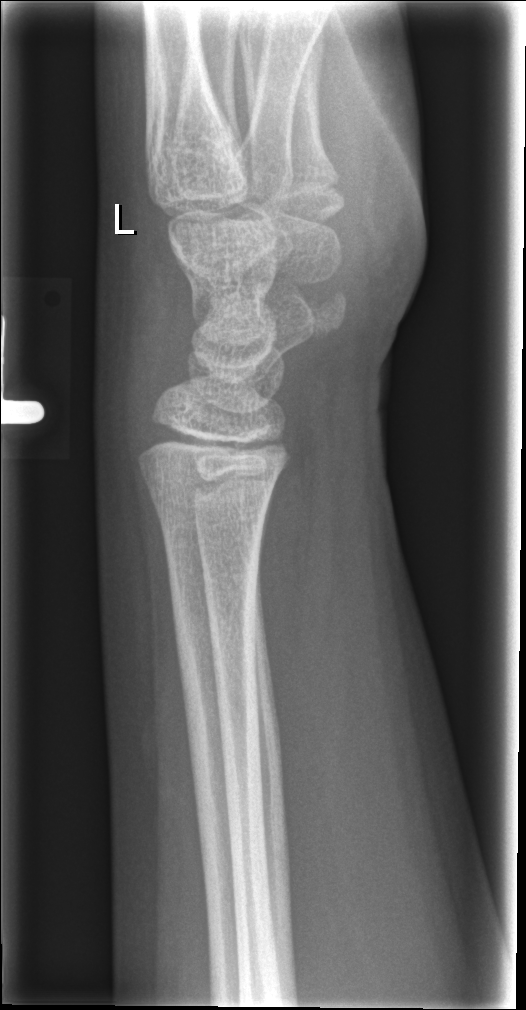 Left plain radiograph of the wrist | lateral | 9.4-year-old female | 75.7 mm image width —
Coordinates are [x1, y1, x2, y2] in image pixels. Fracture: 168 586 263 681.